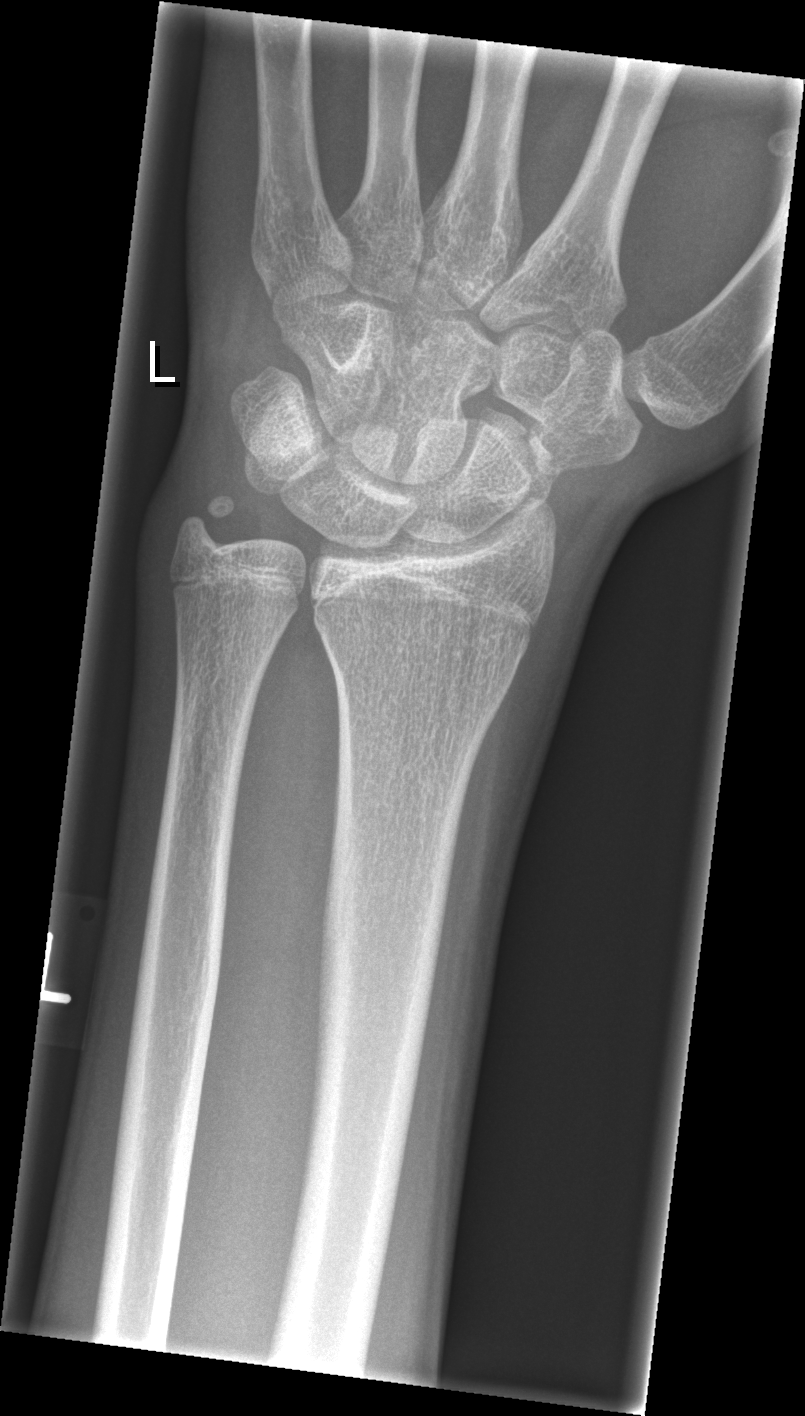 PA/AP view | Lt pediatric wrist radiograph | 17.6-year-old boy.
(bounding boxes in image-pixel xyxy)
Q: Is there a fracture?
A: Two fractures at (left=166, top=482, right=243, bottom=564); (left=504, top=418, right=562, bottom=515)
Q: AO code?
A: AO/OTA classification: 72B(c)